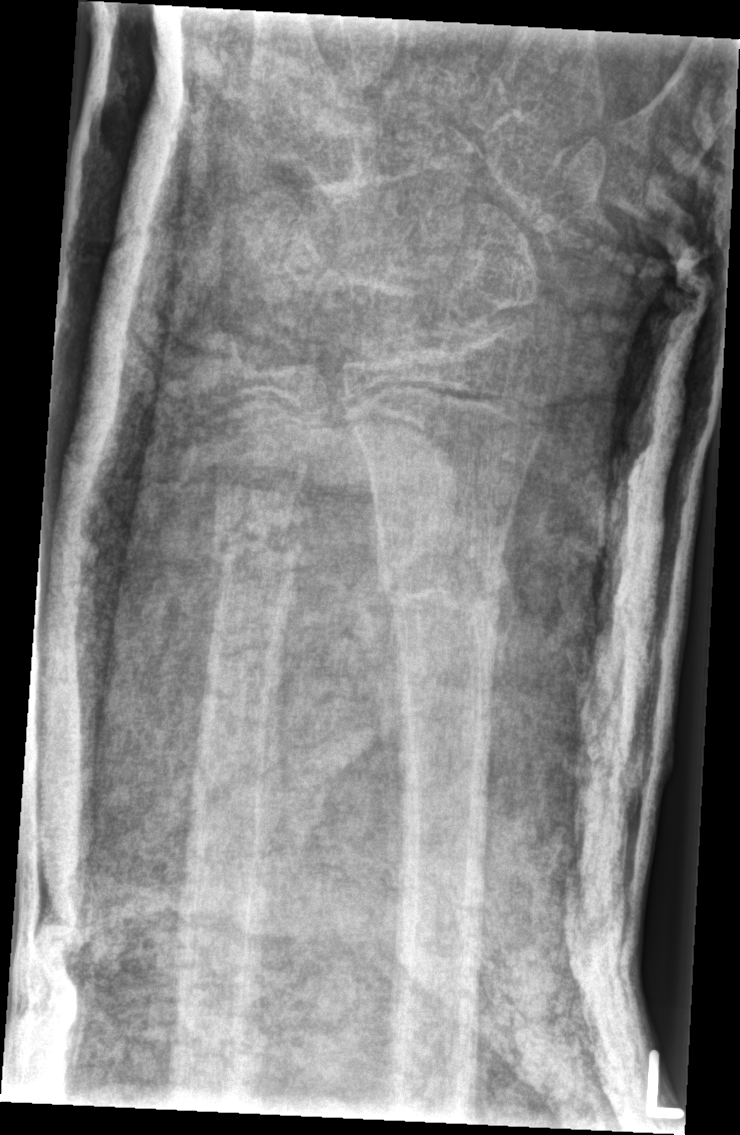

Lt plain radiograph of the wrist · PA projection.
fracture: (372, 518, 512, 636) (207, 502, 309, 583)